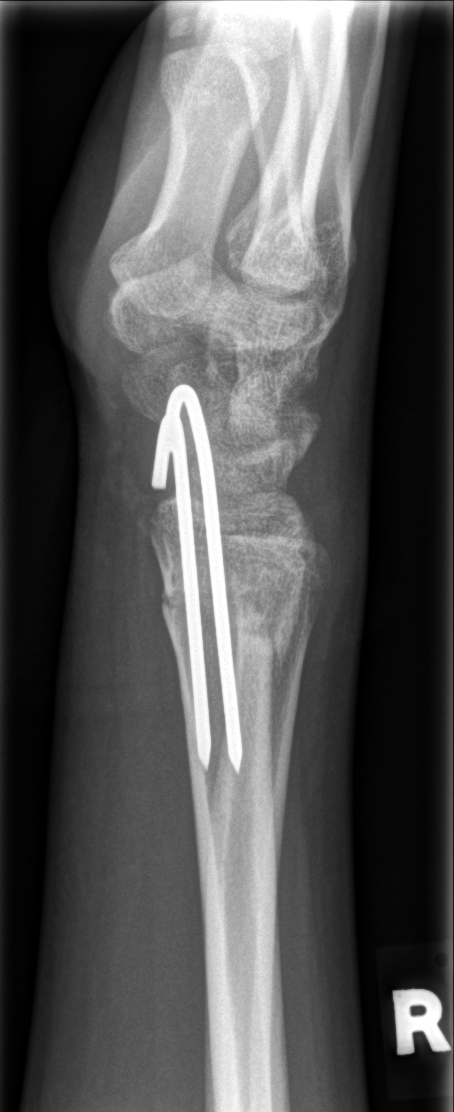
Lat · right wrist pediatric wrist radiograph · 454 by 1112 pixels —
metal: <148,380>-<246,776>
fracture: 1 @ <155,566>-<304,672>